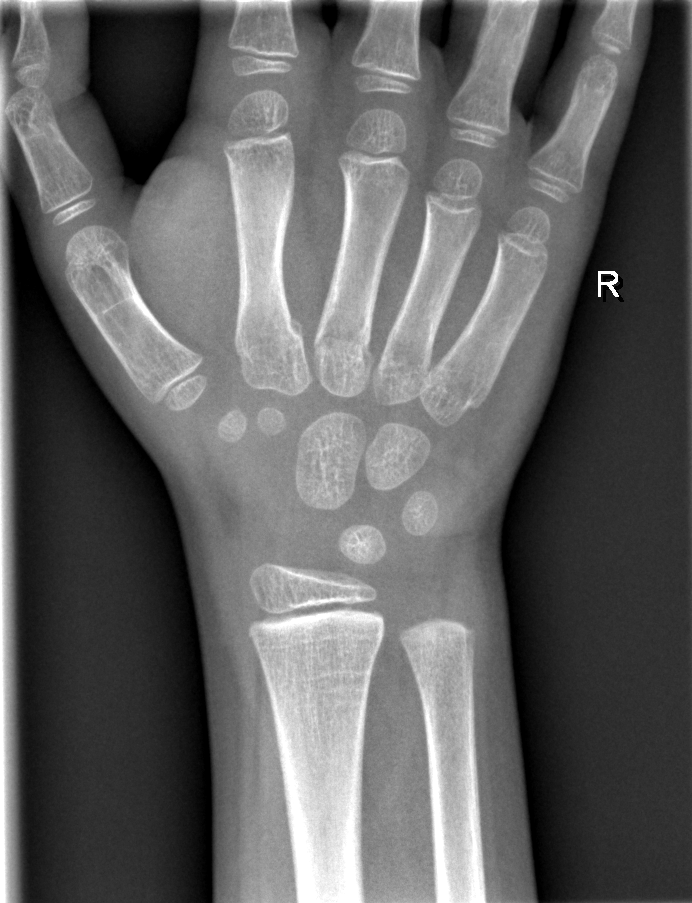 Rt pediatric wrist radiograph; PA/AP
Bone fracture = none labeled